PA projection · Lt wrist radiograph · age 17.2 y, girl · index exam · 716x1039

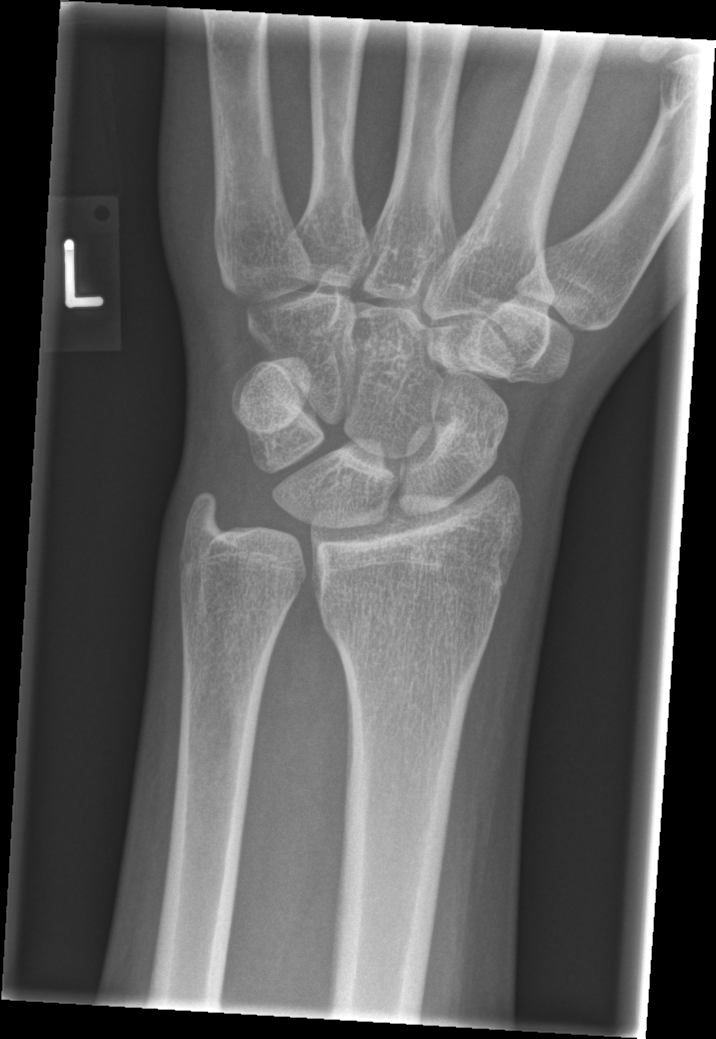

* Fx: none.